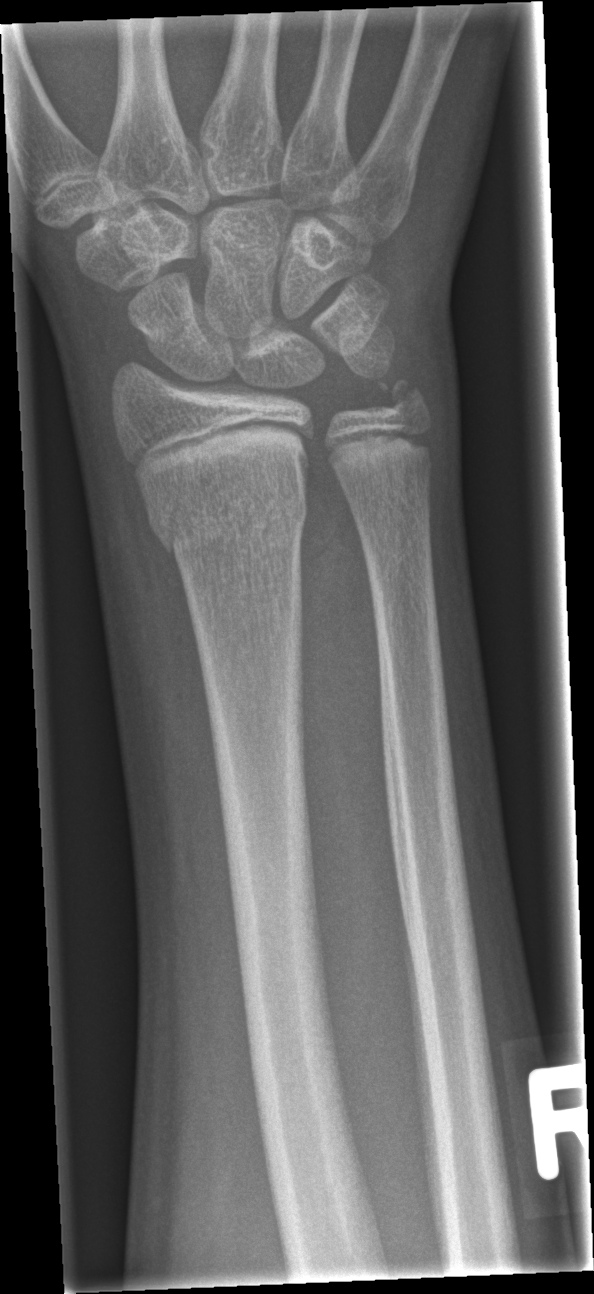

PA/AP view; Rt wrist XR; 12.2y F; presentation radiograph; detector: Siemens:
Bone fracture: 2 @ [147, 483, 311, 566]; [373, 372, 434, 425]